PA/AP view | right wrist X-ray | 2.2-year-old female | initial study | image width 64.5 mm:

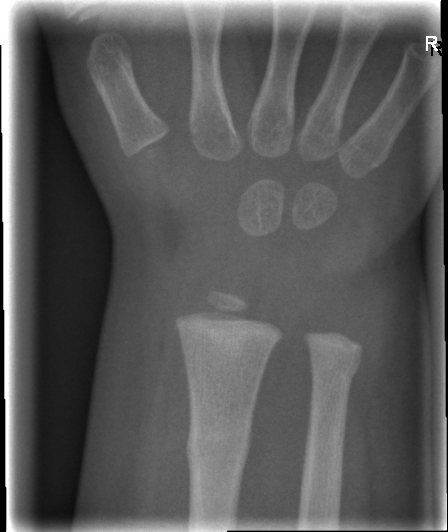

Fracture identified at <183,417>-<255,474>; <308,354>-<361,393>.
AO/OTA classification: 23-M/2.1.